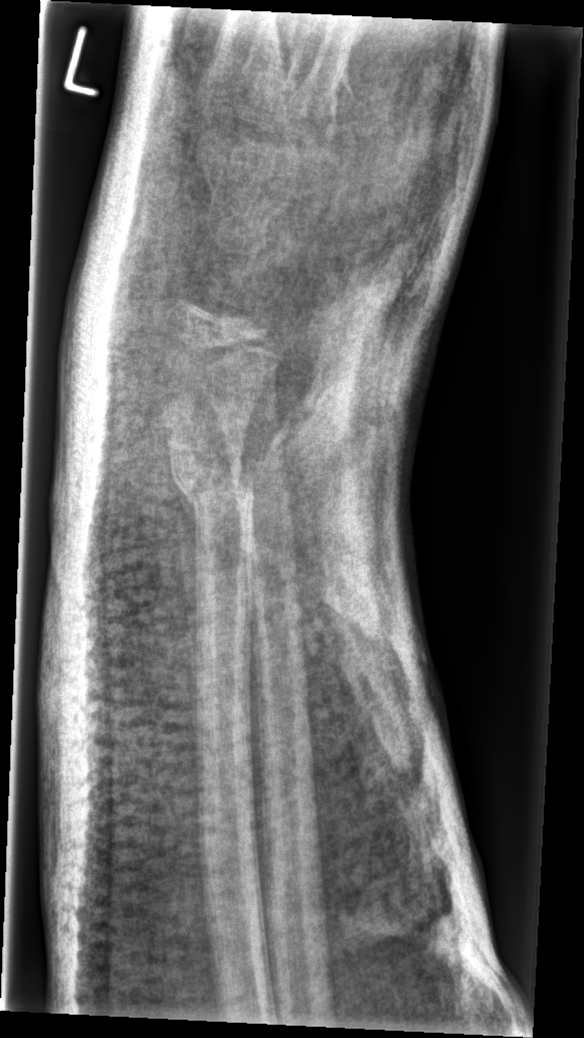 Lat view, L wrist radiograph, age 9.8 y, girl, image 84.1 mm wide:
{
  "ao": "23r-M/3.1",
  "fracture": "1 @ [166, 458, 258, 514]"
}